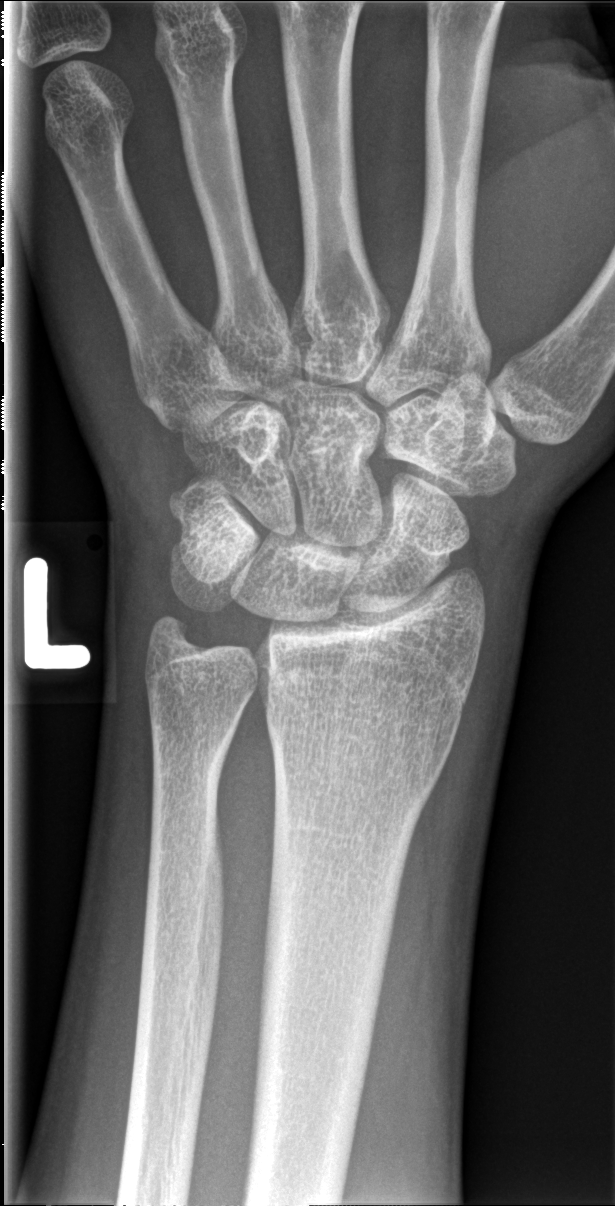

Frontal projection | L wrist radiograph | 18.1-year-old female:
FINDINGS: No fracture bounding box.